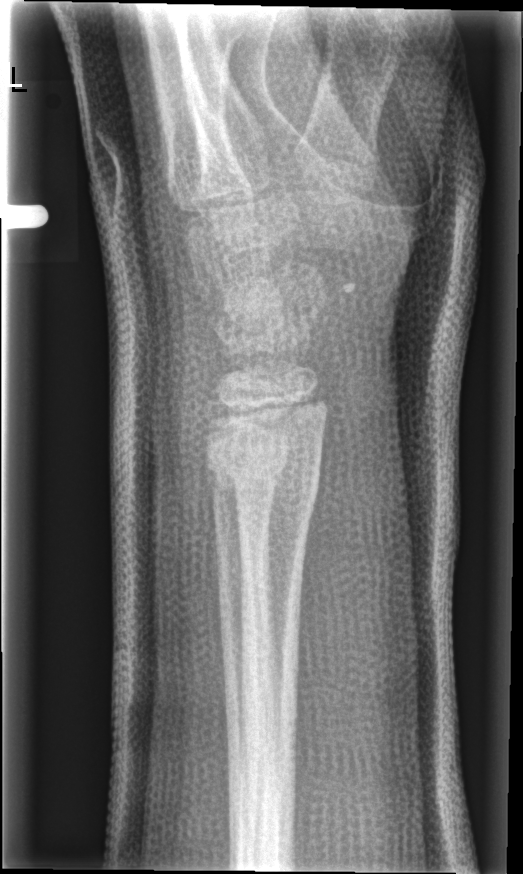

Lat; L wrist X-ray; cast present —
* Boxes as x1,y1,x2,y2 (top-left / bottom-right, pixel units).
* One Fx at [x1=202, y1=432, x2=328, y2=514].
* AO code 23r-M/2.1.